PA/AP projection, left wrist XR, age 2.9 y, boy:

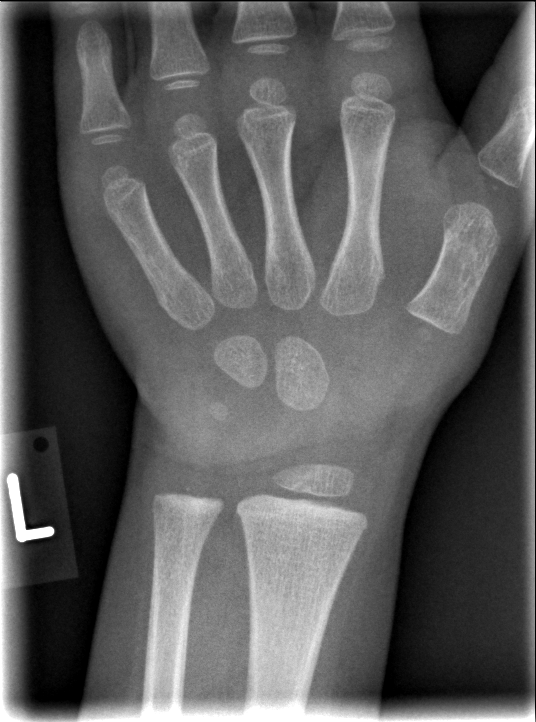 Fx: none.